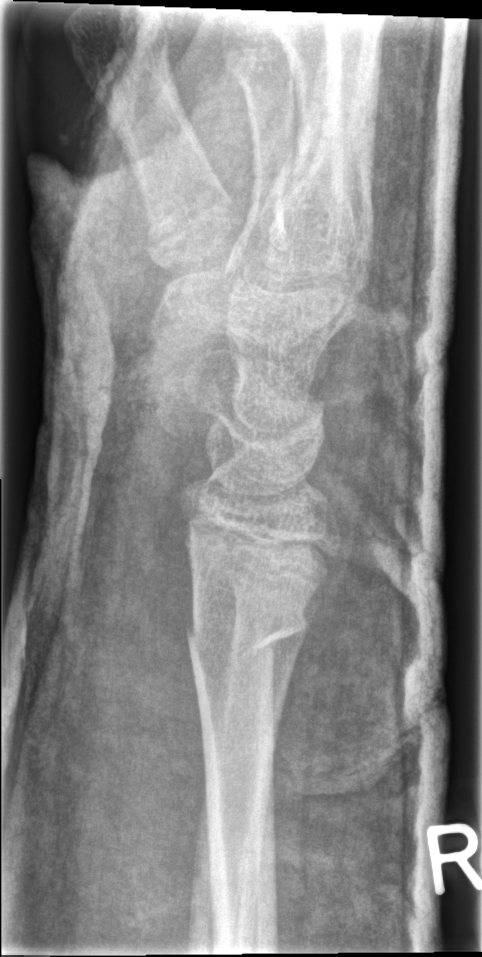
Lateral projection; Rt wrist X-ray; cast present; detector: Siemens —
Boxes as x1,y1,x2,y2 (top-left / bottom-right, pixel units). AO code 23r-M/3.1. Fracture: [x1=183, y1=596, x2=312, y2=662].